Lat | Rt pediatric wrist radiograph | 10.8-year-old boy | follow-up

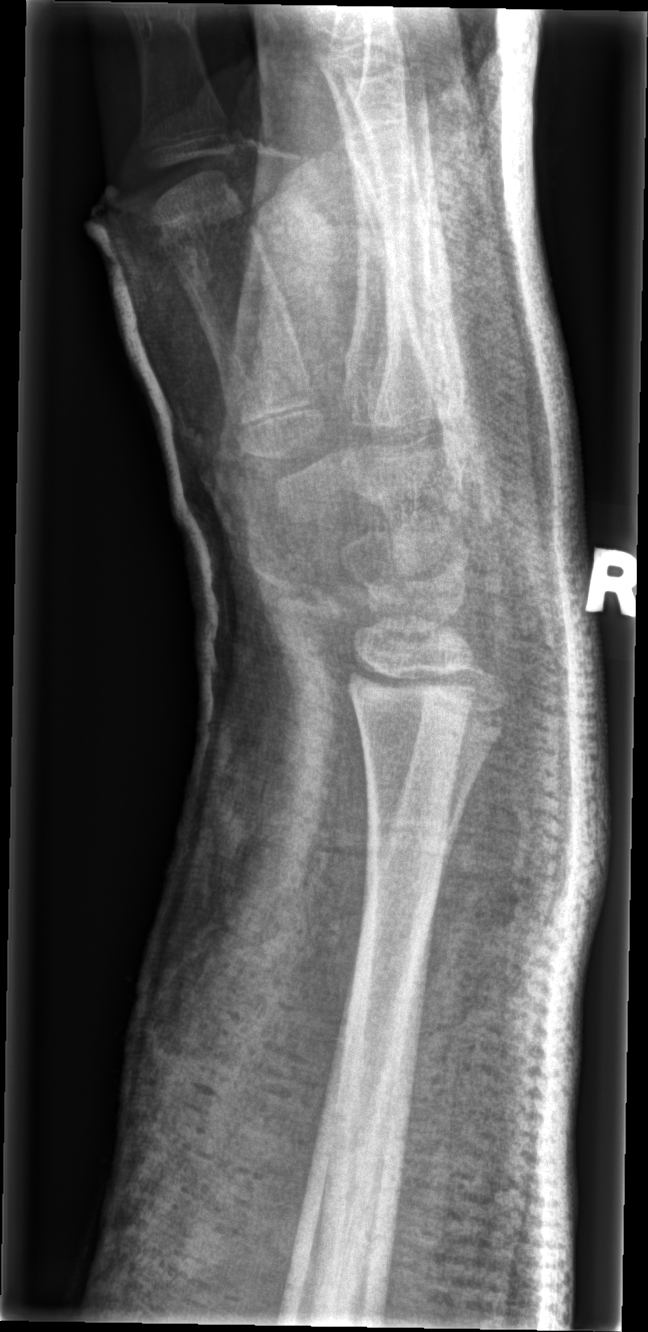
FINDINGS — Fracture present but not clearly seen in this view.